L wrist X-ray · lateral projection · female, 10.9 yo:
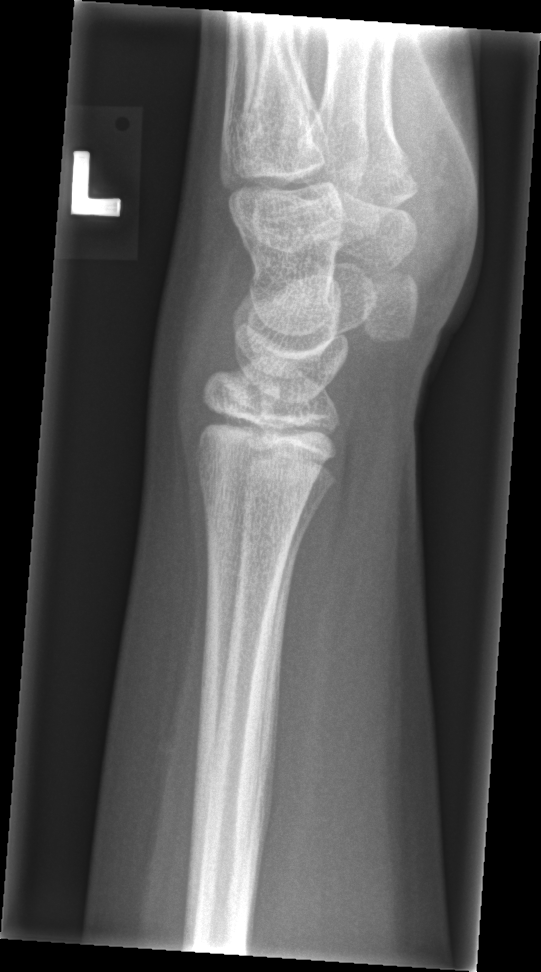
{"fracture": "none labeled"}